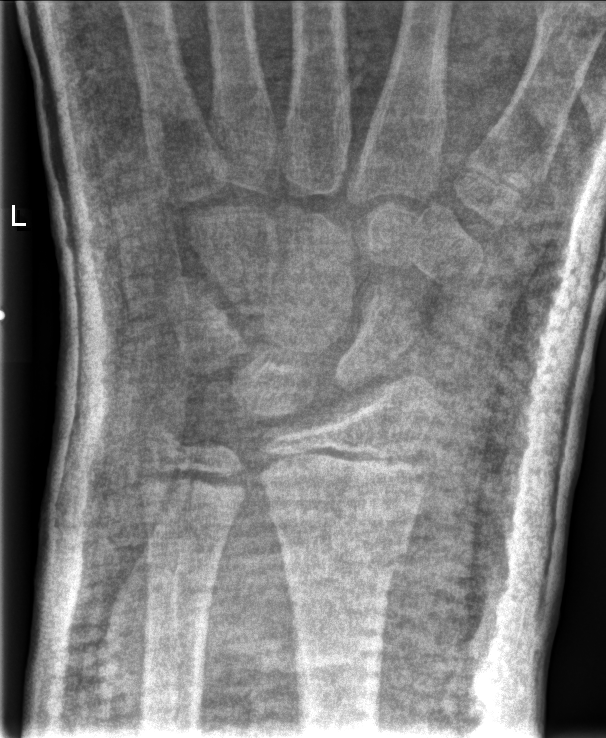 Left wrist plain film; frontal view; pediatric patient (male, age 11.3); follow-up.
fracture = 1 @ (left=264, top=502, right=416, bottom=584)